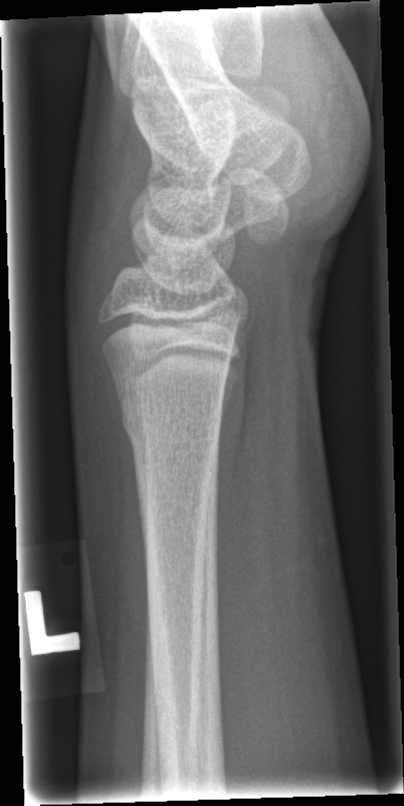

Lat projection | left wrist radiograph | index exam | 404 x 806 px
bone fracture = 1 @ <118,401>-<225,451>
AO classification = 23r-M/2.1